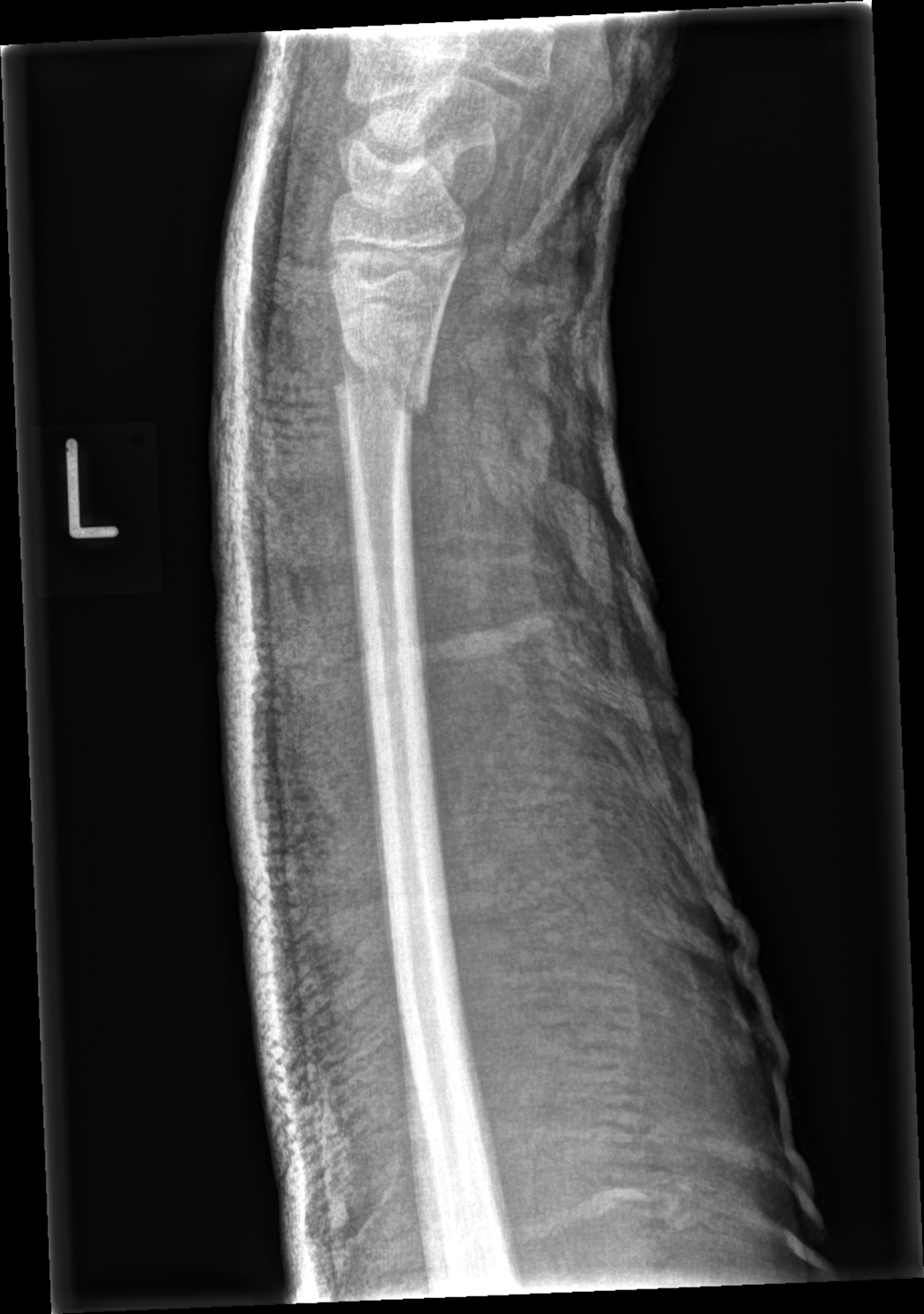

Left wrist XR, lateral view, cast present
Q: What is the AO/OTA classification?
A: Fracture classified AO/OTA 23r-M/3.1
Q: Fracture present?
A: One fracture at <324,344>-<440,428>